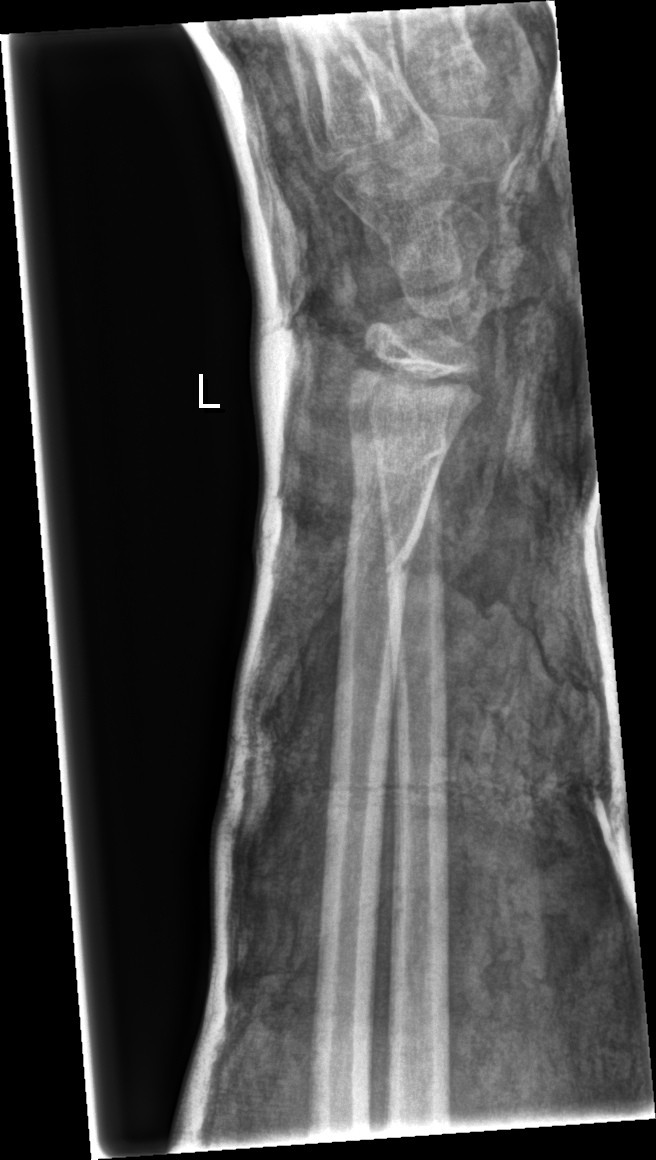

Left wrist plain film · lat · cast present
Bone fractures — (left=340, top=522, right=423, bottom=602) (left=366, top=419, right=459, bottom=479).